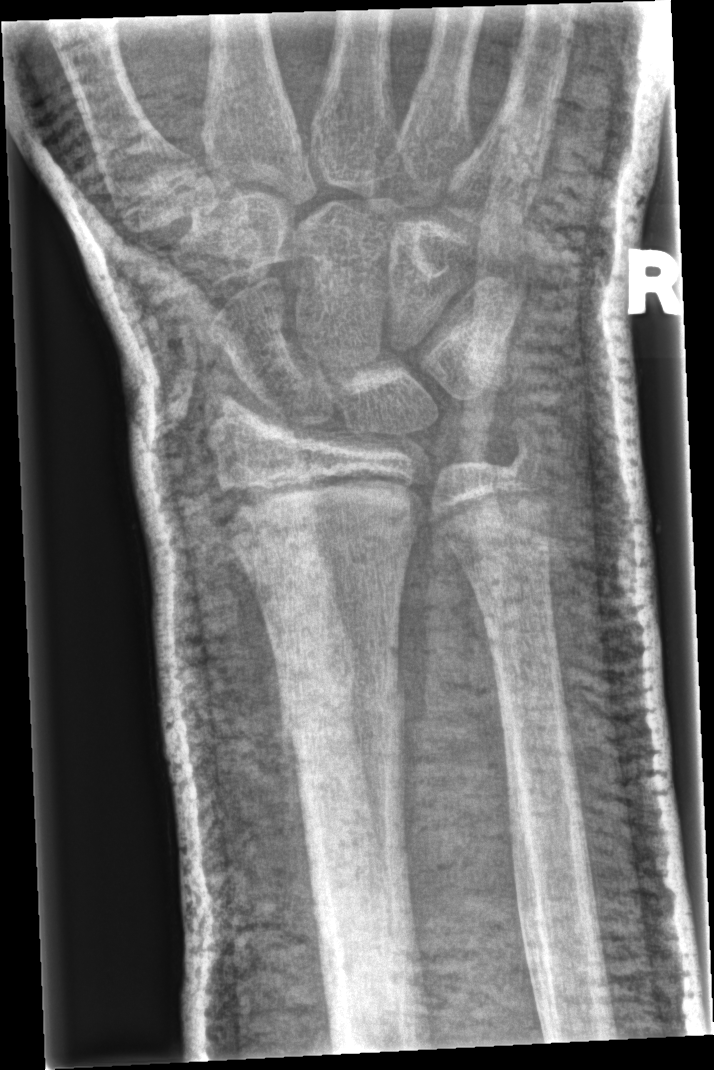 PA/AP · Rt wrist XR · 13.2-year-old boy · follow-up · imaged through cast · detector: Siemens.
Bounding boxes in image-pixel xyxy. Fracture classified AO/OTA 23r-M/3.1; 23u-E/7. Fracture identified at (left=275, top=678, right=410, bottom=765), (left=498, top=407, right=555, bottom=476).